Lat projection, R plain radiograph of the wrist, presentation radiograph — 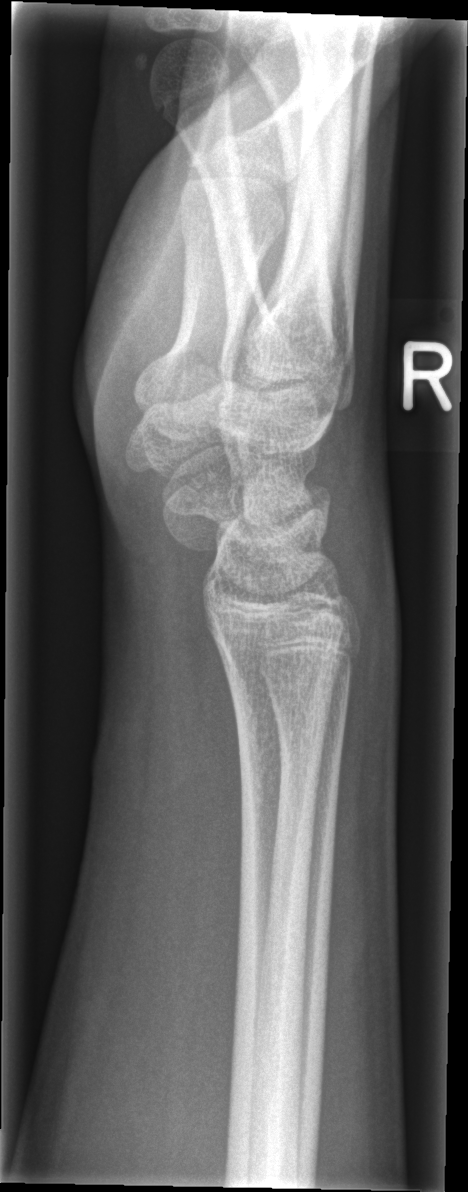
Fx = none labeled